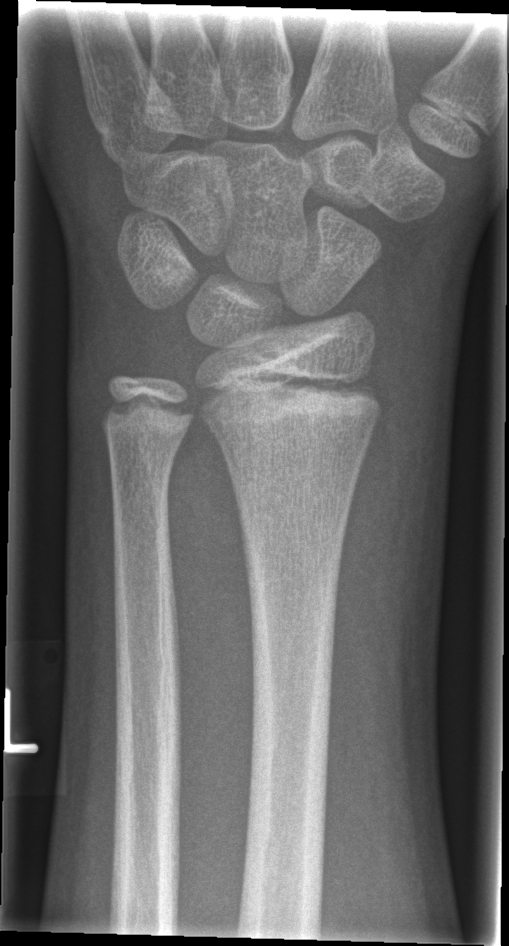 Left pediatric wrist radiograph; frontal view; 11.6y M.
Fx: 1 @ [x1=195, y1=367, x2=387, y2=439]
AO code: 23r-E/2.1